Left wrist plain film | lateral projection | 503 by 1134 pixels:
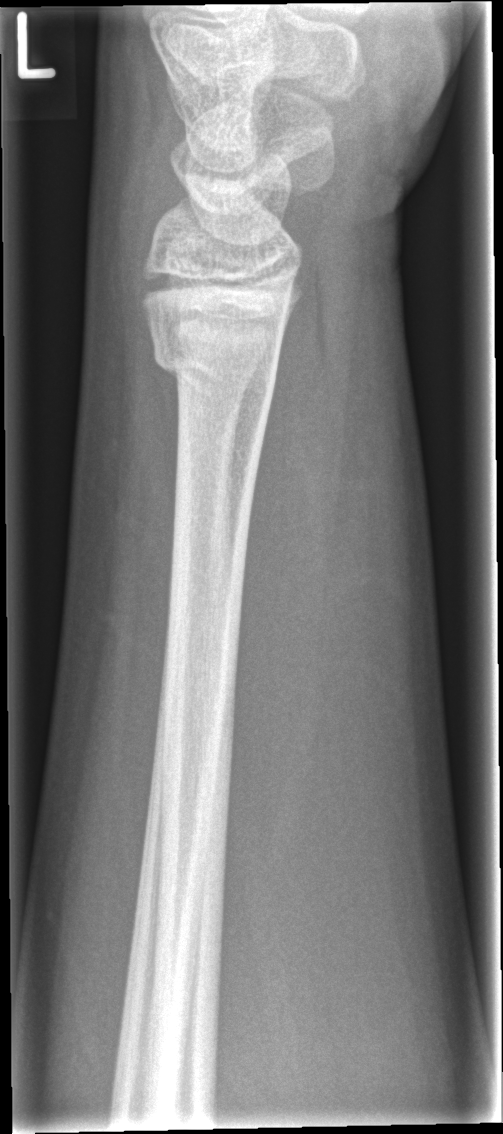
FINDINGS — AO/OTA classification: 23r-M/2.1. One fracture at bbox(152, 339, 282, 403).